Rt wrist plain film; lateral; age 6 y, female:

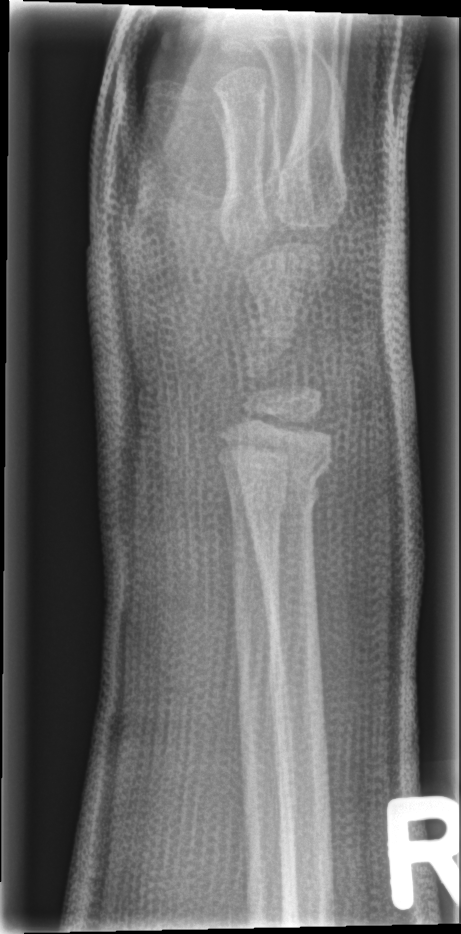
Fracture classified AO/OTA 23-M/2.1. One Fx at (223, 438, 336, 527).